L wrist X-ray, posteroanterior projection, male, 11.9 yo, follow-up —

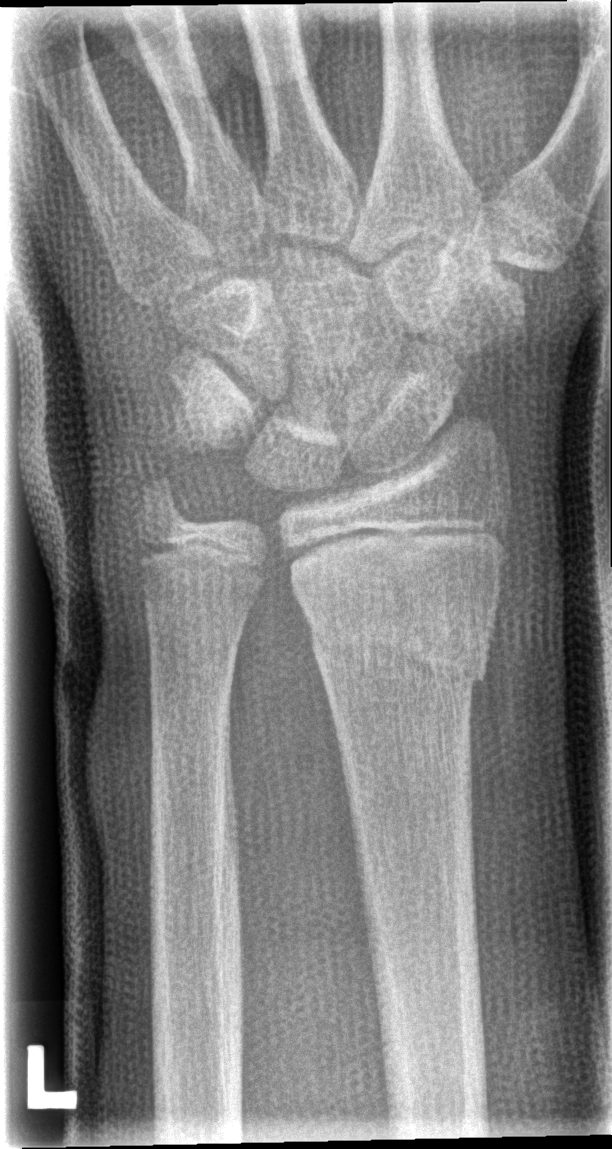
- AO code 23r-M/3.1.
- Fx identified at [x1=303, y1=604, x2=493, y2=701].